Right wrist plain film; lateral; follow-up; in cast; image width 74.4 mm —

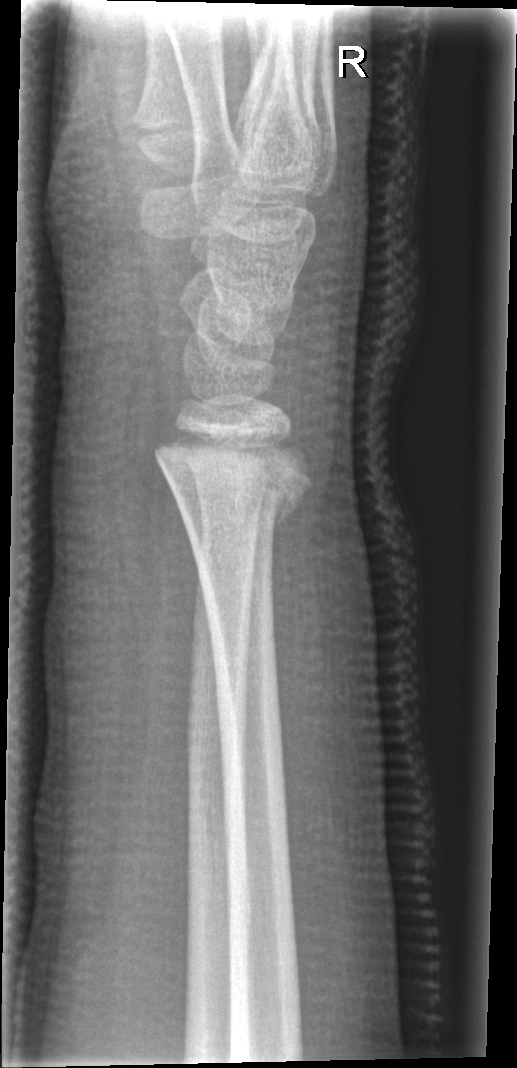

FINDINGS — Fracture — (left=150, top=417, right=316, bottom=528).